Left plain radiograph of the wrist | frontal | age 5.7 y, girl | cast present:

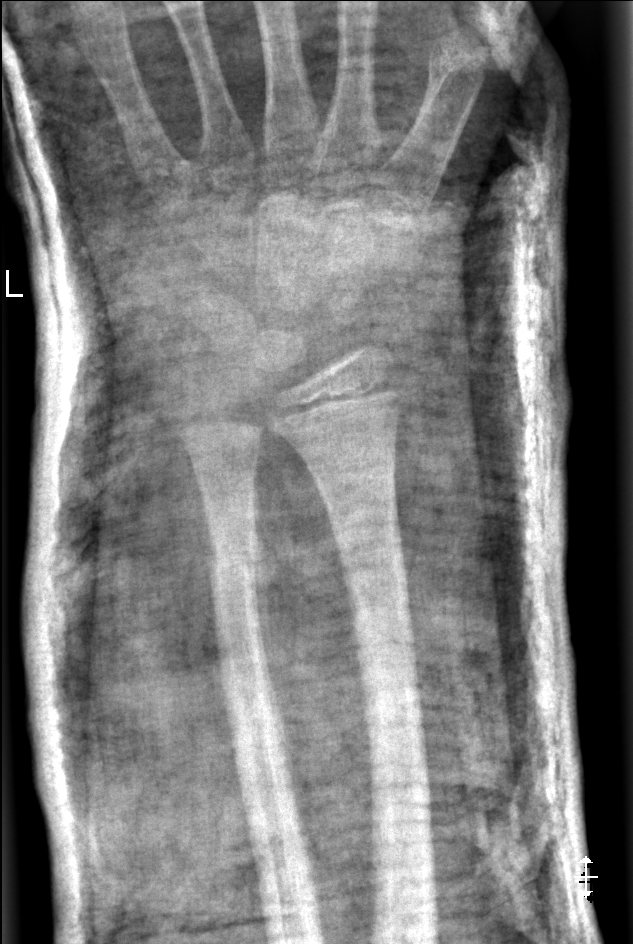
# coordinates are [x1, y1, x2, y2] in image pixels
ao: 22r-D/2.1; 23u-M/2.1
fracture: 2 @ bbox(348, 613, 423, 669) bbox(201, 536, 270, 594)